Lat view · right wrist XR · 84.1 mm image width —

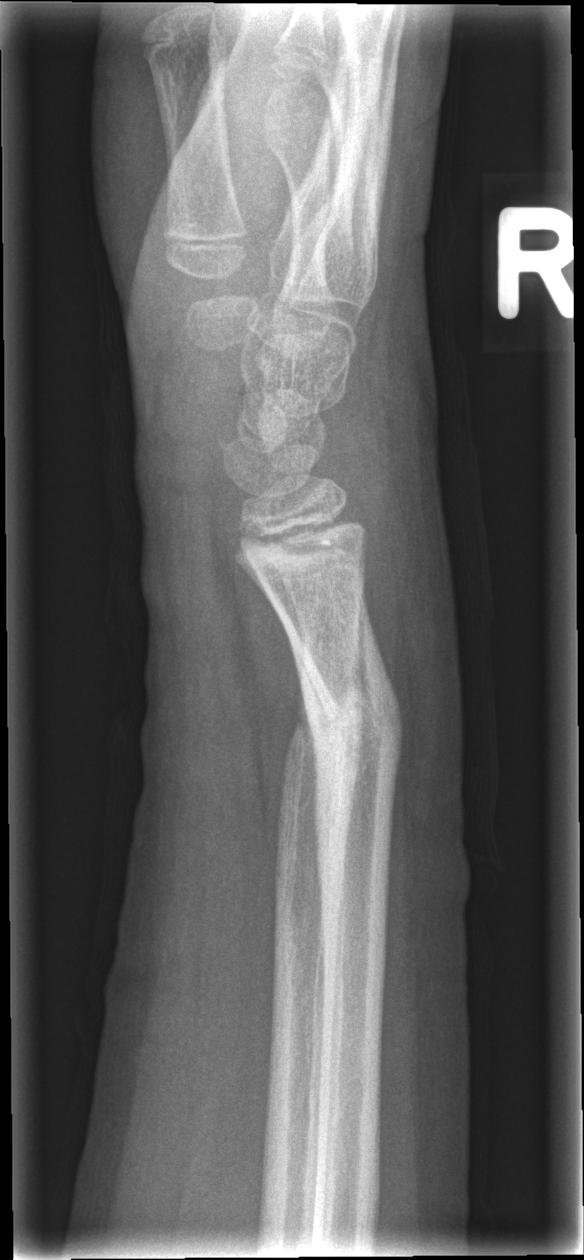

Periosteal new bone = bbox(289, 635, 346, 932)
Osteopenia = present
AO classification = 23-M/3.1
Fx = 1 @ bbox(289, 652, 405, 768)